Right wrist X-ray, lateral projection, index exam, image size 442x1010 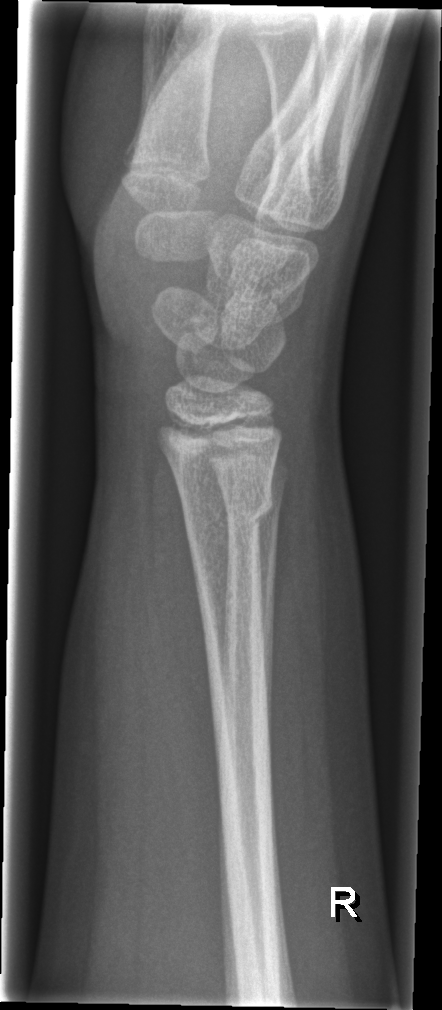

{"_coords": "boxes as x1,y1,x2,y2 (top-left / bottom-right, pixel units)", "fracture": "1 @ 179,480,276,537"}